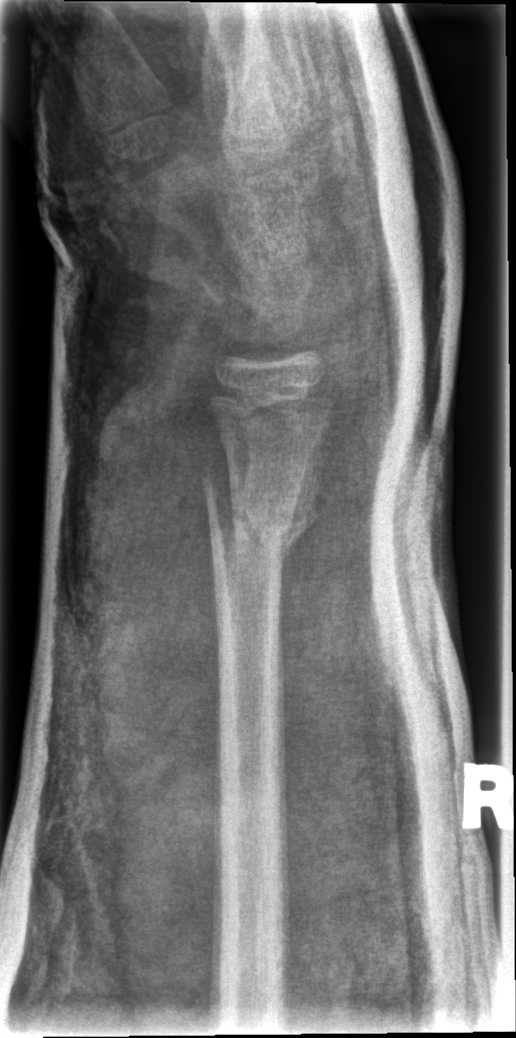
Right plain radiograph of the wrist · lat projection · image width 74.3 mm · 516x1038 —
FINDINGS: Fx identified at [x1=198, y1=471, x2=325, y2=564]. AO code 23r-M/3.1; 23u-M/2.1.